Posteroanterior projection | R wrist plain film | Siemens.

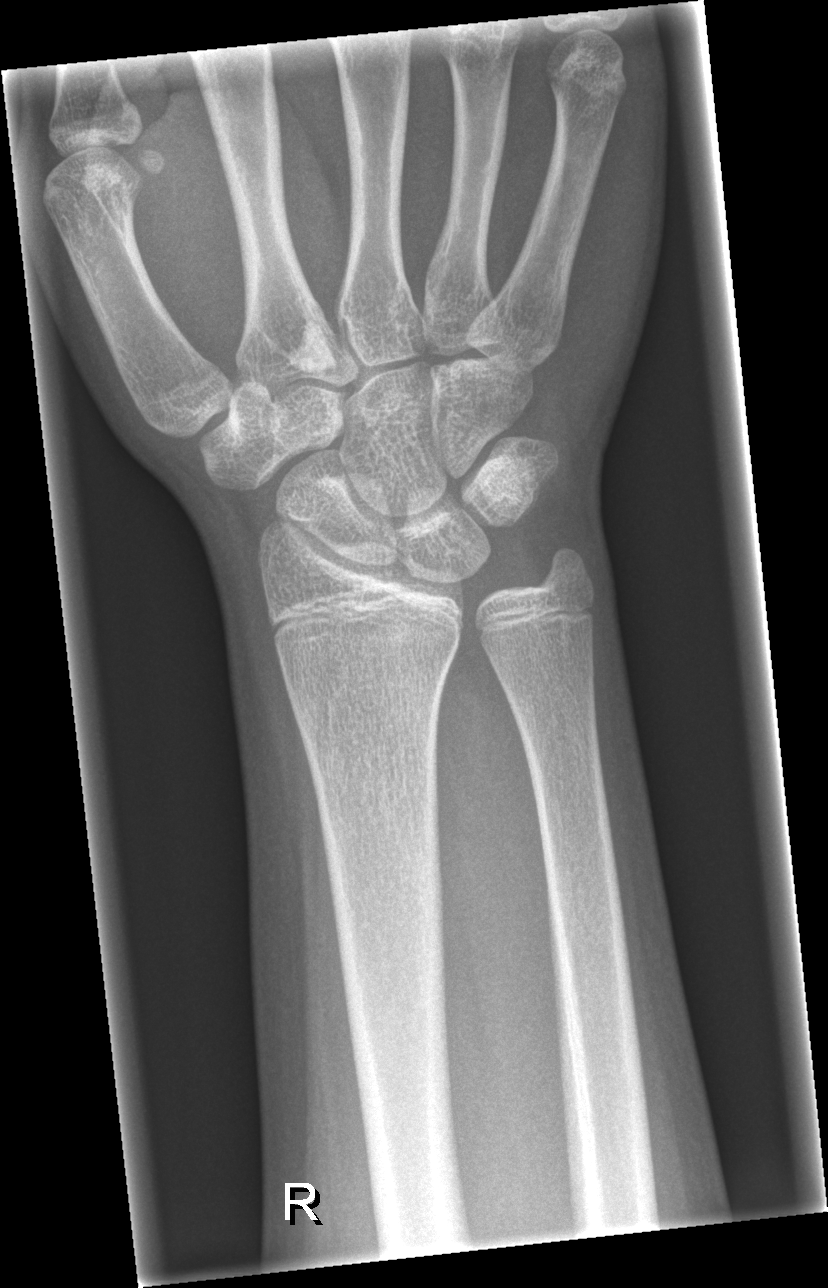 Fracture: none labeled.